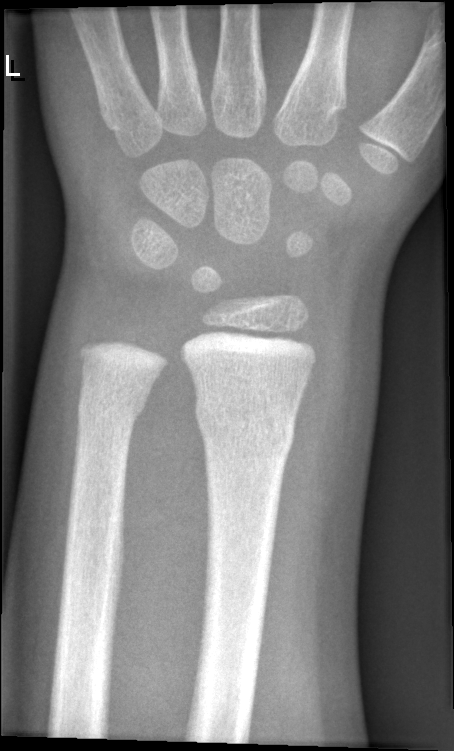
AP projection · L wrist radiograph · 65.4 mm image width —
  fracture: [x1=192, y1=392, x2=296, y2=459], [x1=72, y1=390, x2=150, y2=432]